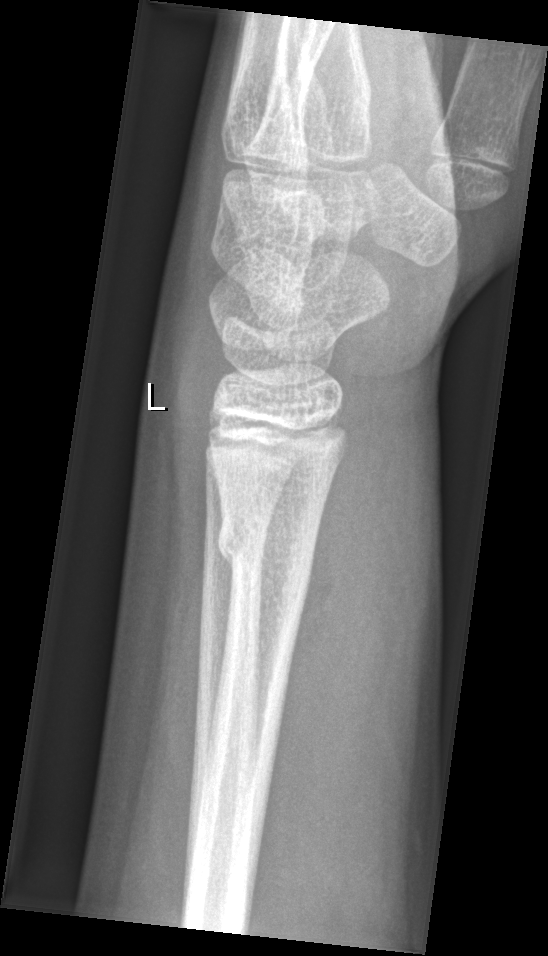

Lateral · L pediatric wrist radiograph:
Findings: One bone fracture at (left=215, top=511, right=320, bottom=590). Pronator quadratus fat-pad sign — (left=263, top=375, right=391, bottom=781).